L pediatric wrist radiograph, lateral view, age 8.8 y, female, follow-up study — 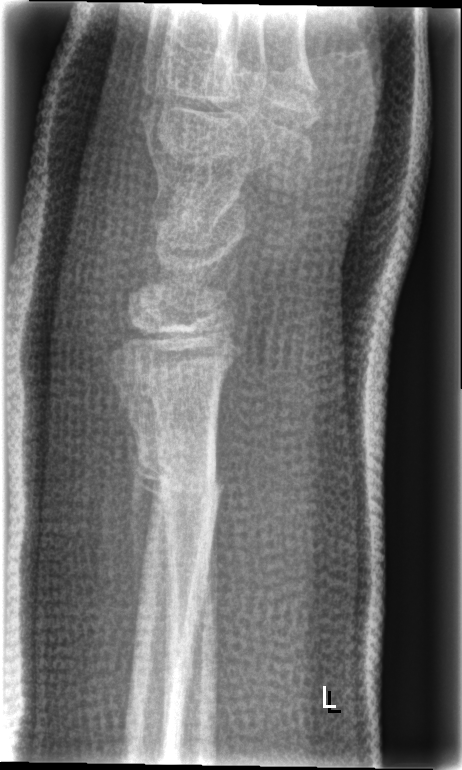

fracture: 1 @ 131,443,229,529